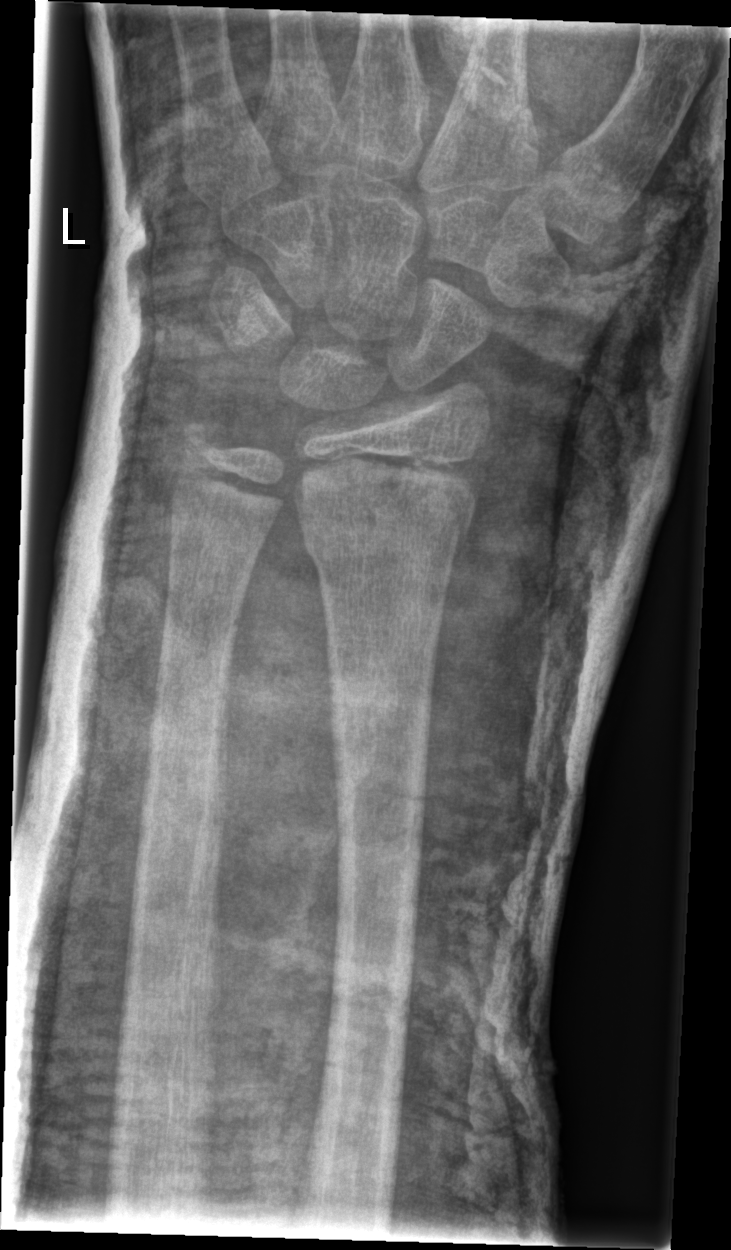

Posteroanterior view; L wrist plain film; follow-up; imaged through cast; detector: Siemens.
Q: Any fracture seen?
A: Two Fx at 296 484 479 577
  170 411 226 467